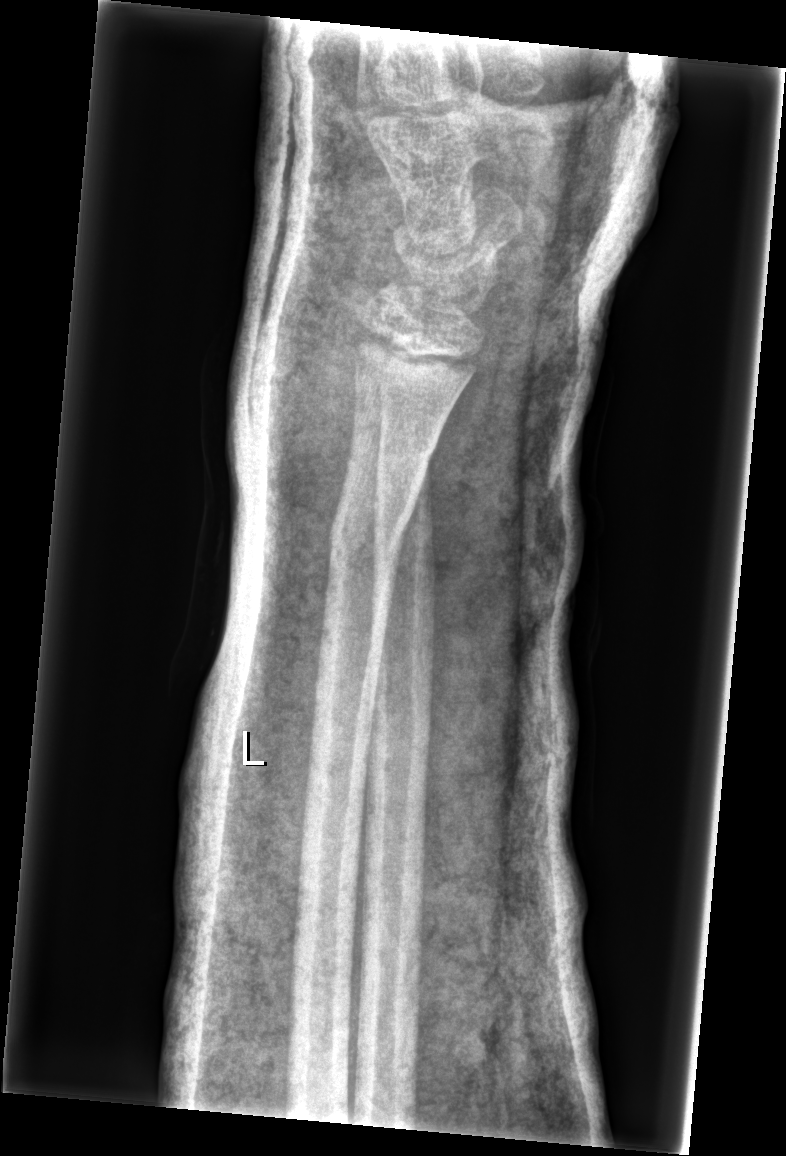 Lt wrist X-ray; lateral; 9.1-year-old girl; follow-up; cast present; 786 x 1156 px.
Q: Fracture present?
A: Fx identified at (323, 508, 412, 588)
Q: AO code?
A: AO/OTA classification: 23r-M/3.1; 23u-M/2.1